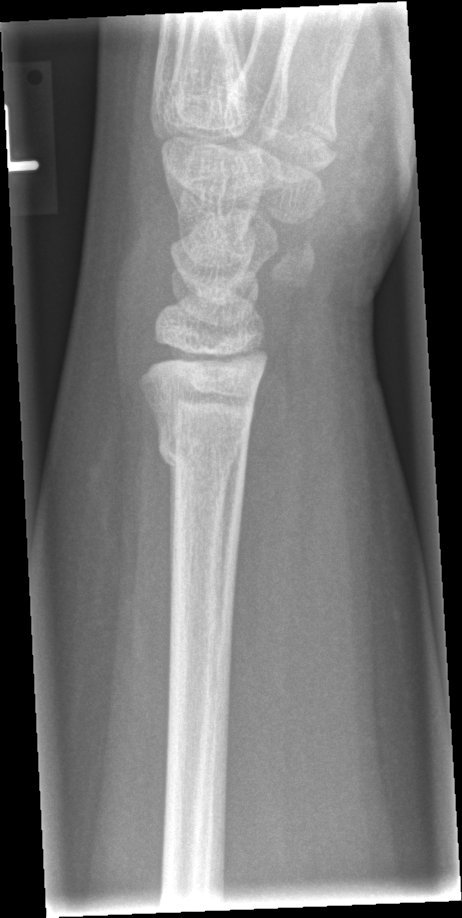 Left wrist radiograph; lateral projection; pediatric patient (female, age 7.1); 462x918
Q: Any fracture seen?
A: One Fx at (left=151, top=420, right=254, bottom=477)
Q: AO code?
A: AO/OTA classification: 23r-M/2.1